AP view · left wrist X-ray · age 13.5 y, boy · Siemens

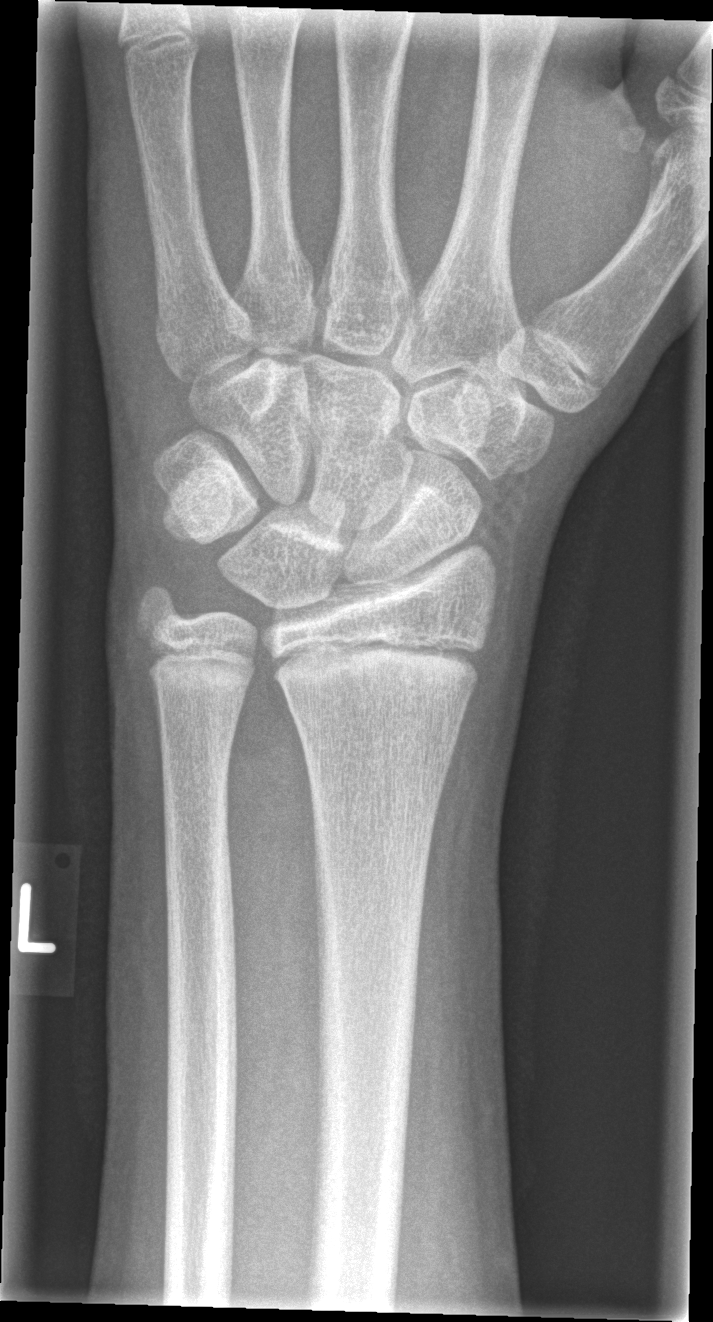 No fracture labeled.